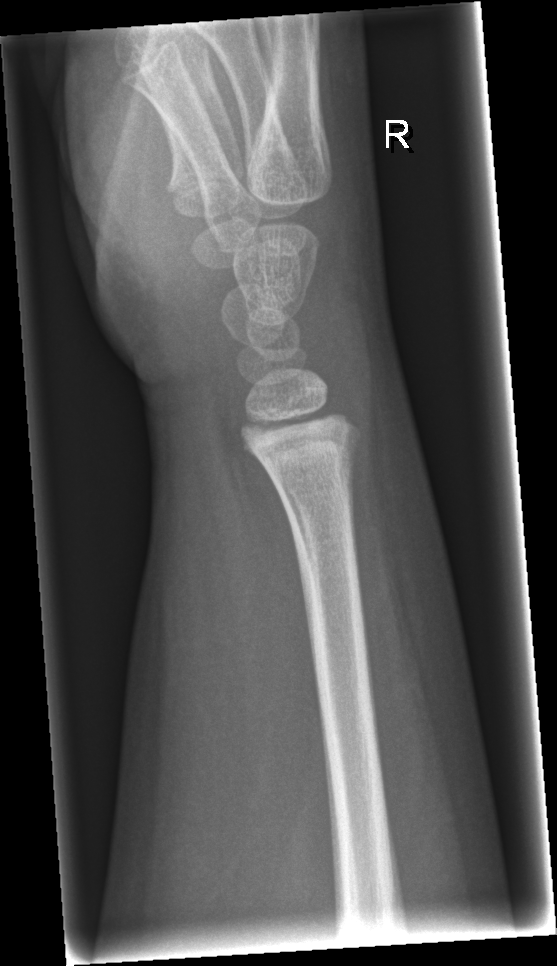

Rt wrist XR; lateral view; 5.4-year-old female
Findings: Fracture: bbox(251, 420, 364, 479). Fracture classified AO/OTA 23r-M/2.1.